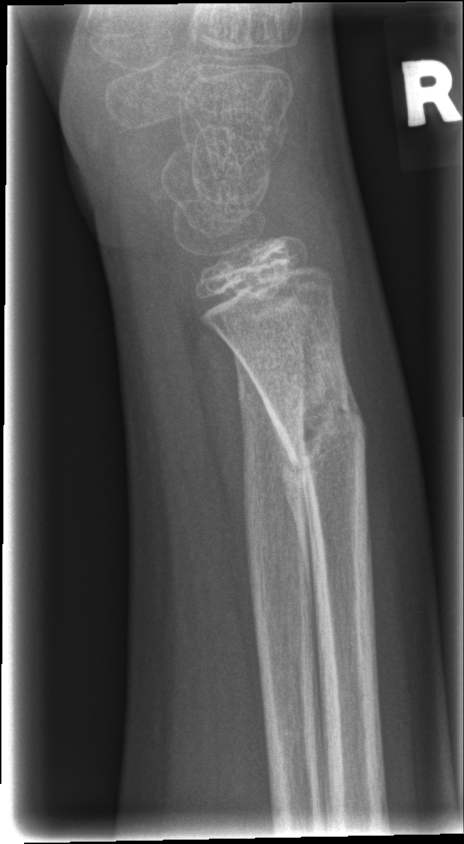

Lateral view · right wrist plain film · male, 9.7 yo · subsequent exam · acquired on Siemens.
Coordinates are [x1, y1, x2, y2] in image pixels.
Reduced bone mineral density.
Bone fracture: bbox(259, 379, 373, 486).
Periosteal reaction — bbox(270, 415, 318, 630).